PA, Rt wrist radiograph, image size 621x1140 — 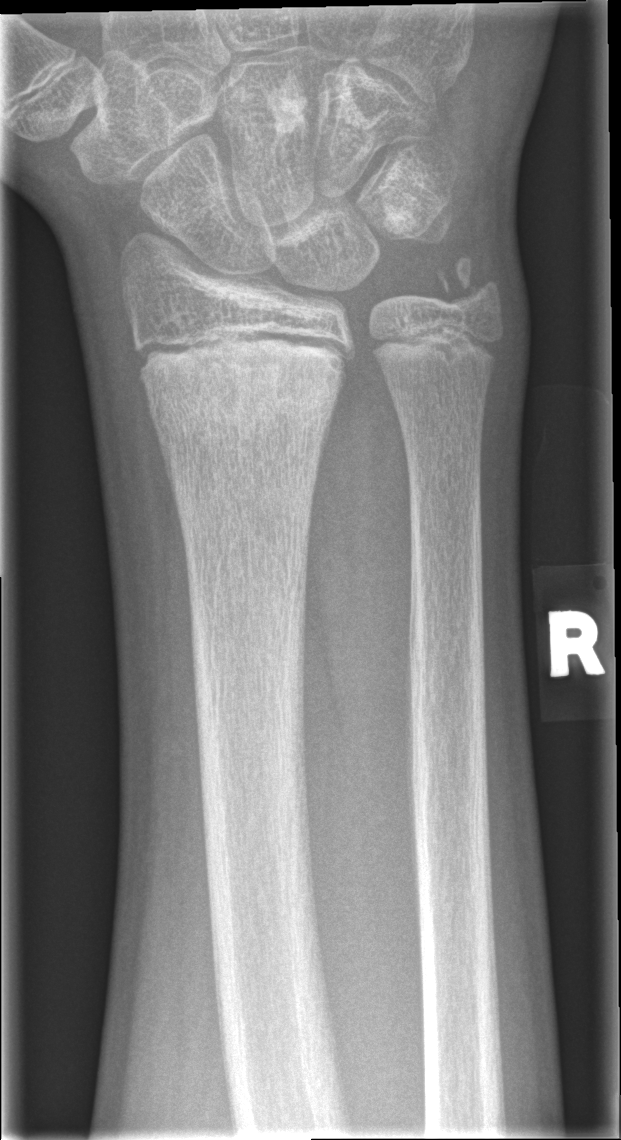

(pixel coordinates, top-left origin, xyxy)
Fracture: (137, 324, 352, 438); (428, 247, 510, 328)
Osseous lesion: (262, 68, 312, 146)
Osteopenia: present